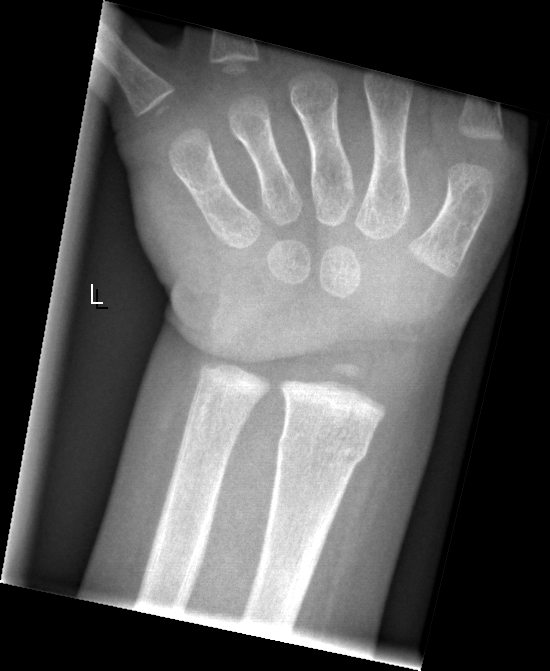

Left wrist X-ray | PA | 1.3-year-old girl | 79.2 mm image width | 550 x 671 px —
FINDINGS: (pixel coordinates, top-left origin, xyxy) Fracture classified AO/OTA 23r-M/2.1. Bone fracture identified at <272,423>-<372,470>.